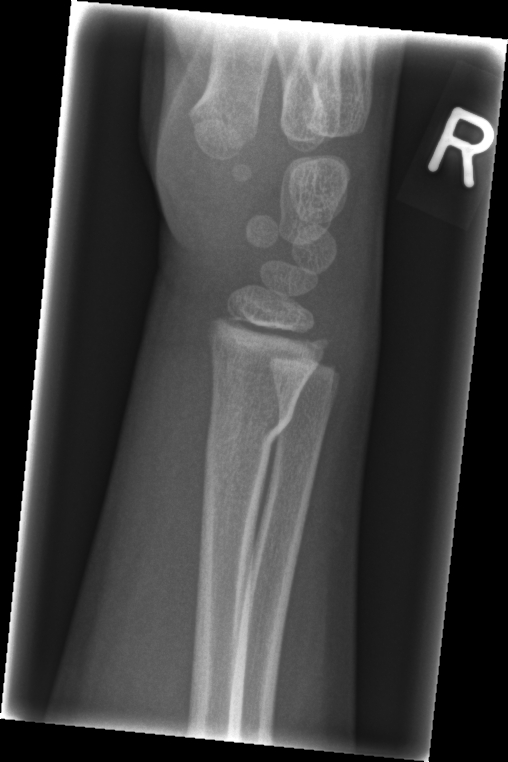 Rt wrist X-ray, lateral projection, 5-year-old female, presentation radiograph, detector: Siemens, image 73.2 mm wide, 508x762.
- Bounding boxes in image-pixel xyxy.
- One fracture at (204, 403, 295, 446).
- AO/OTA classification: 23r-M/2.1.